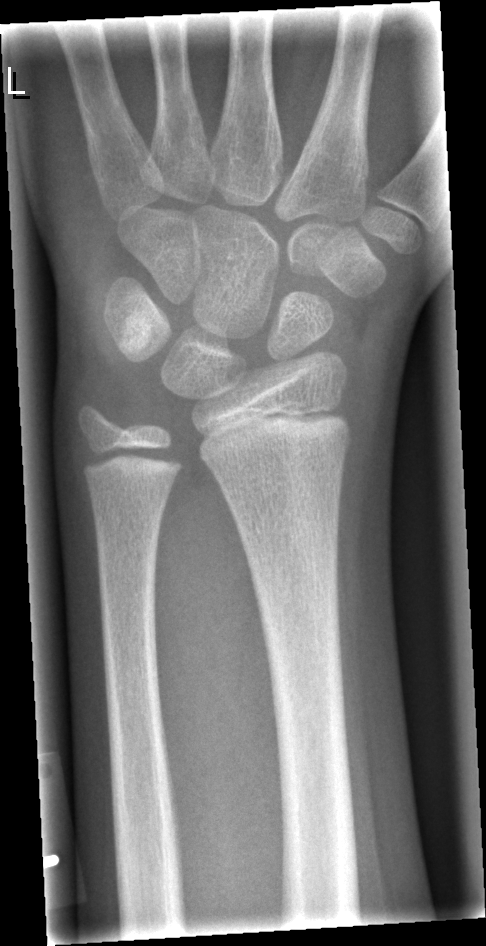

L wrist XR | AP | girl, 8.9 yo | index exam —
• No fracture bounding box.